R pediatric wrist radiograph · lat view · female, 6.6 yo · image size 447x616: 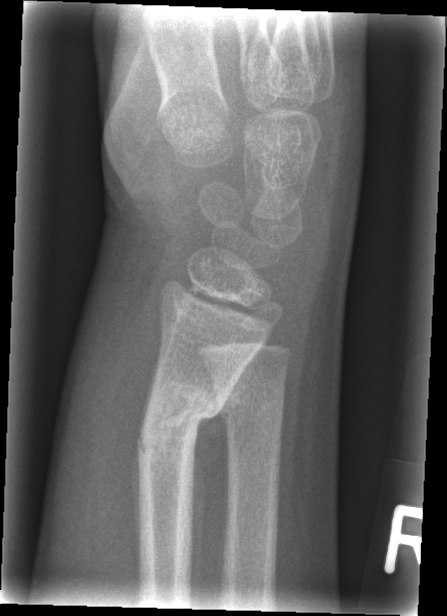 Bounding boxes in image-pixel xyxy.
Periosteal thickening identified at (left=189, top=411, right=222, bottom=599); (left=129, top=436, right=142, bottom=589).
AO/OTA classification: 23r-M/3.1; 23u-M/2.1.
Fracture: (left=134, top=376, right=230, bottom=464).
Decreased bone density (osteopenia).